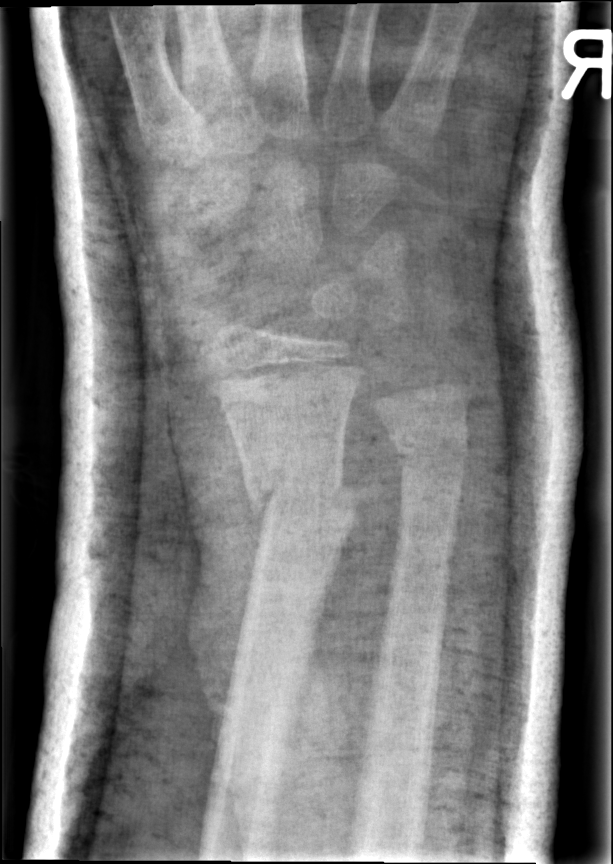 Posteroanterior view; Rt wrist XR —
(boxes as x1,y1,x2,y2 (top-left / bottom-right, pixel units))
bone fracture: 245 461 366 541; 387 420 474 477